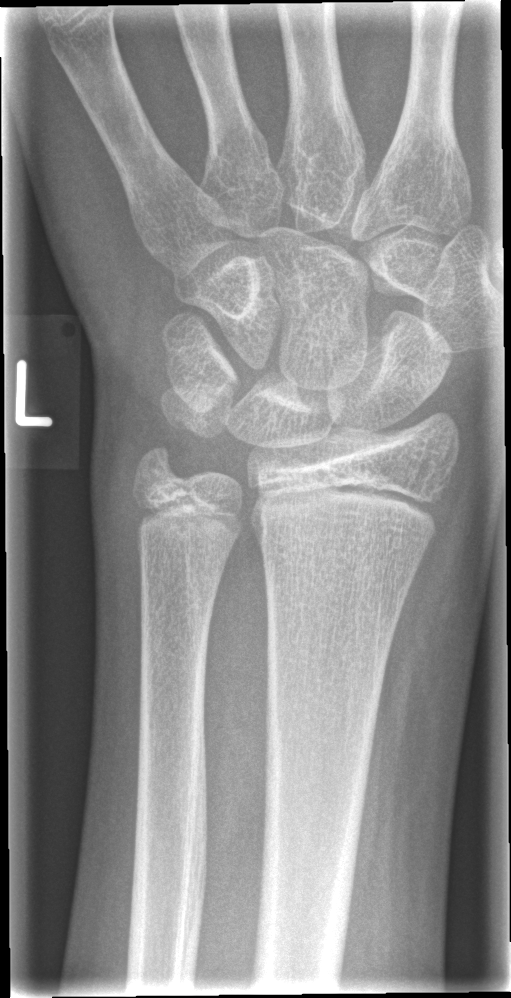 L wrist radiograph · PA/AP view:
No fracture labeled.